Rt wrist plain film · posteroanterior · 15.1y M. 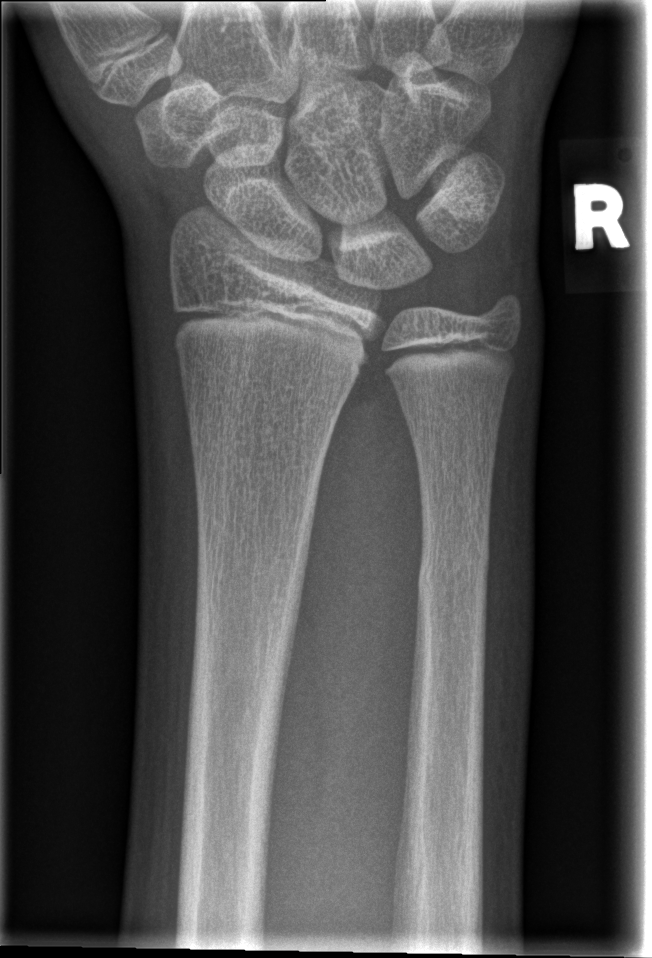 FINDINGS: Fx — 414,539,493,606. AO/OTA classification: 23u-M/2.1.